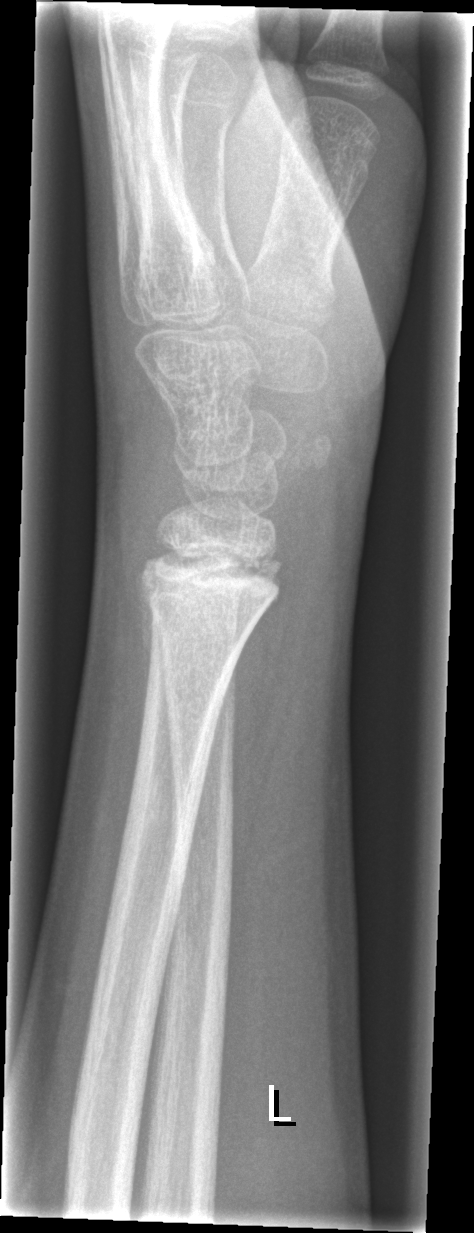
Lat projection · left wrist plain film · 474 by 1233 pixels:
Boxes as x1,y1,x2,y2 (top-left / bottom-right, pixel units).
Fx identified at [133, 538, 286, 638].
Osteopenic.
AO code 23r-E/2.1; 23u-M/2.1.